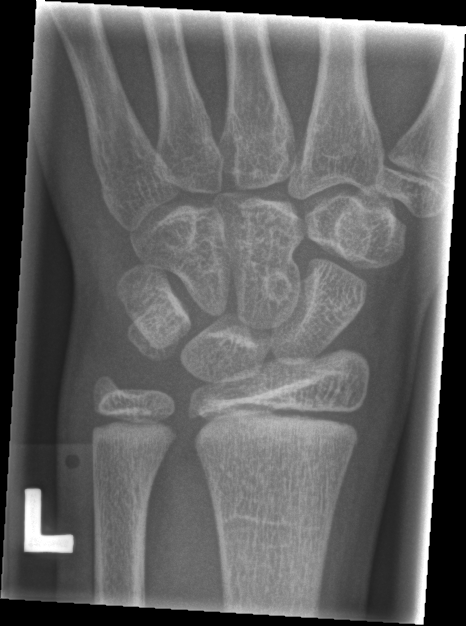
AP view · L pediatric wrist radiograph · 10.6-year-old girl · 466 by 626 pixels
FINDINGS: No fracture bounding box.